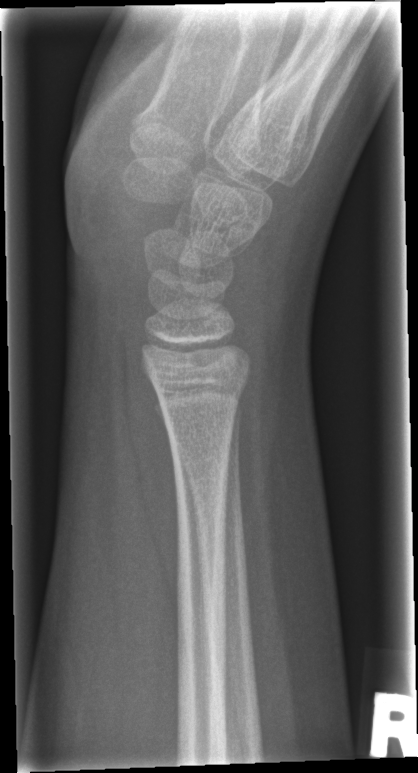 Rt wrist radiograph · lat view · index exam · diagnosis uncertain —
Fracture: 151 366 253 418